Lat projection · right pediatric wrist radiograph · boy, 15.6 yo —

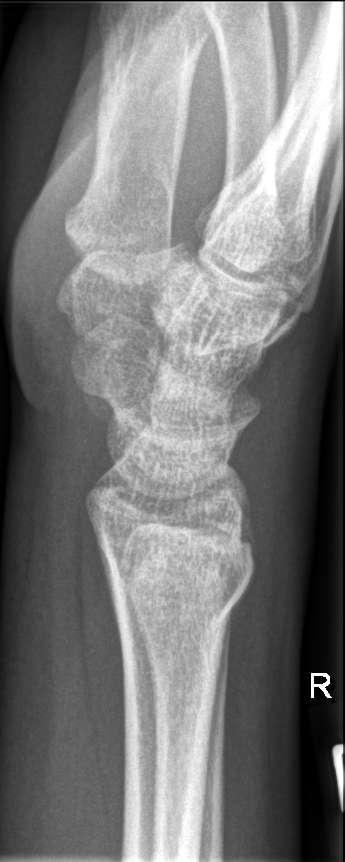 Q: AO code?
A: AO code 23r-M/2.1
Q: Fracture present?
A: Fx — 104 569 260 661